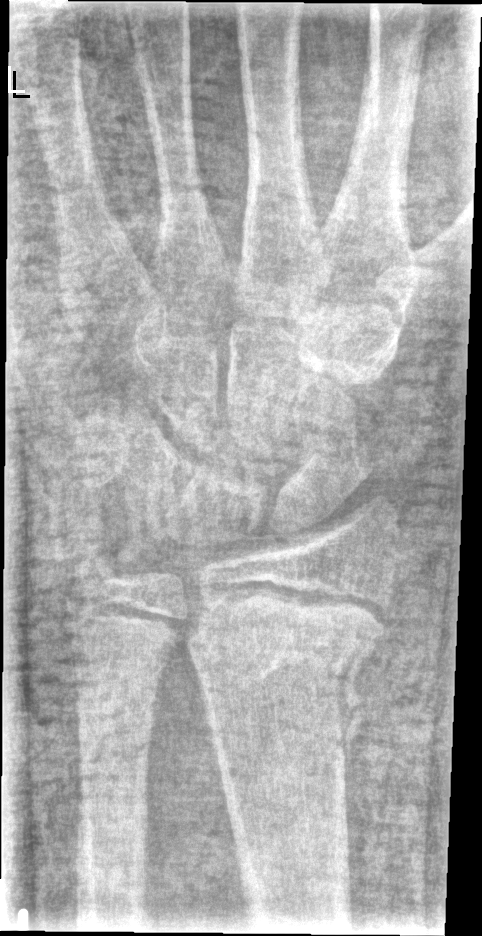 Frontal · left wrist pediatric wrist radiograph · male, 13.3 yo · cast present
- Fracture classified AO/OTA 23r-M/3.1; 23u-M/2.1; 23u-E/7.
- Bone fracture — (187, 617, 389, 766).